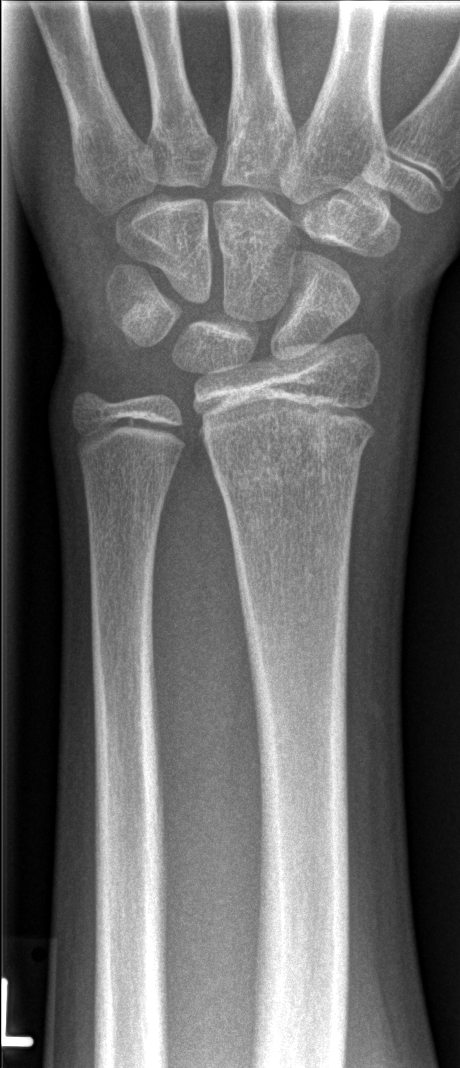
PA/AP view; left wrist plain radiograph of the wrist; girl, 10.7 yo; image width 66.2 mm —
• Bounding boxes in image-pixel xyxy.
• Fracture — 201,408,375,480.
• AO code 23r-M/2.1.